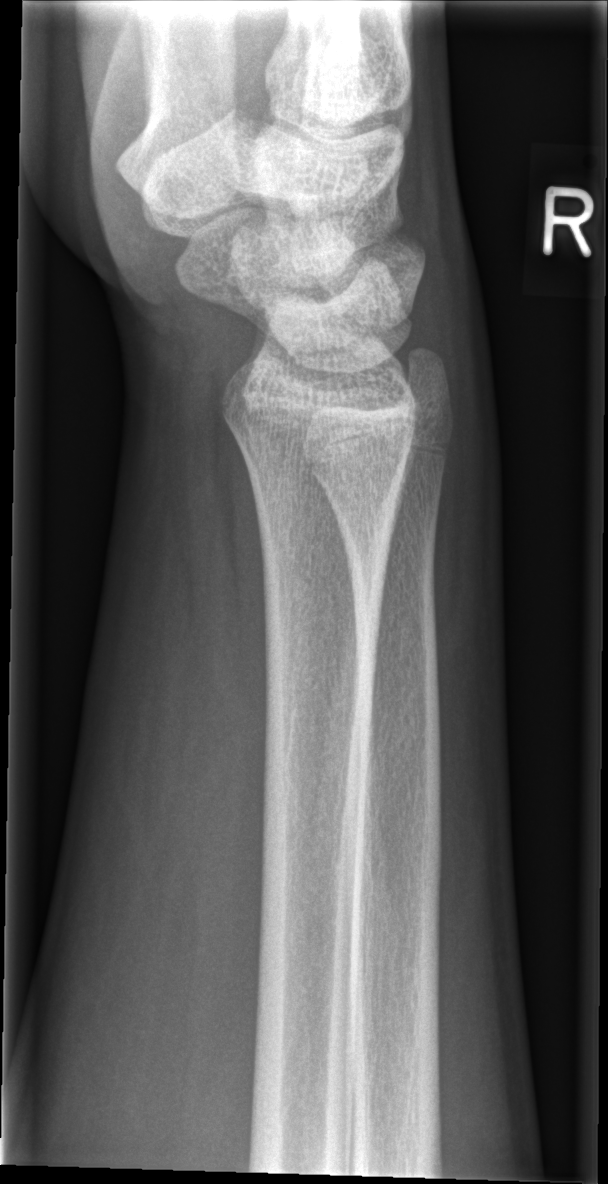 Right wrist pediatric wrist radiograph · lat projection · age 17.2 y, male · presentation radiograph · acquired on Siemens:
fracture: none labeled